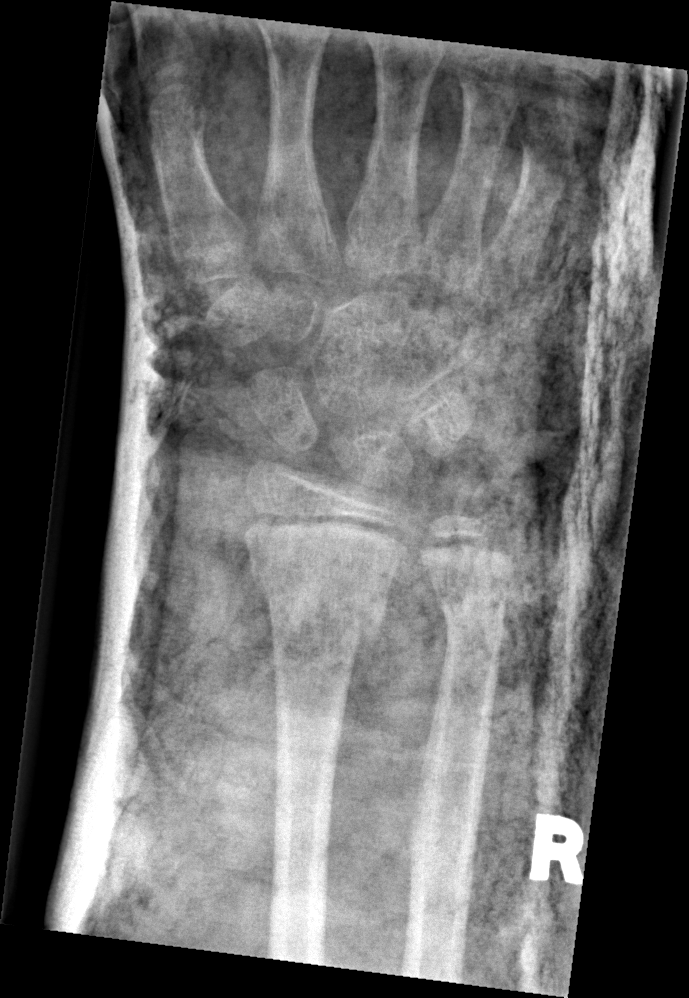
Rt wrist radiograph; AP projection; 7.6-year-old female; follow-up; imaged through cast; image size 689x998.
{
  "_coords": "boxes as x1,y1,x2,y2 (top-left / bottom-right, pixel units)",
  "fracture": "2 @ [x1=254, y1=565, x2=390, y2=659], [x1=424, y1=581, x2=516, y2=634]"
}